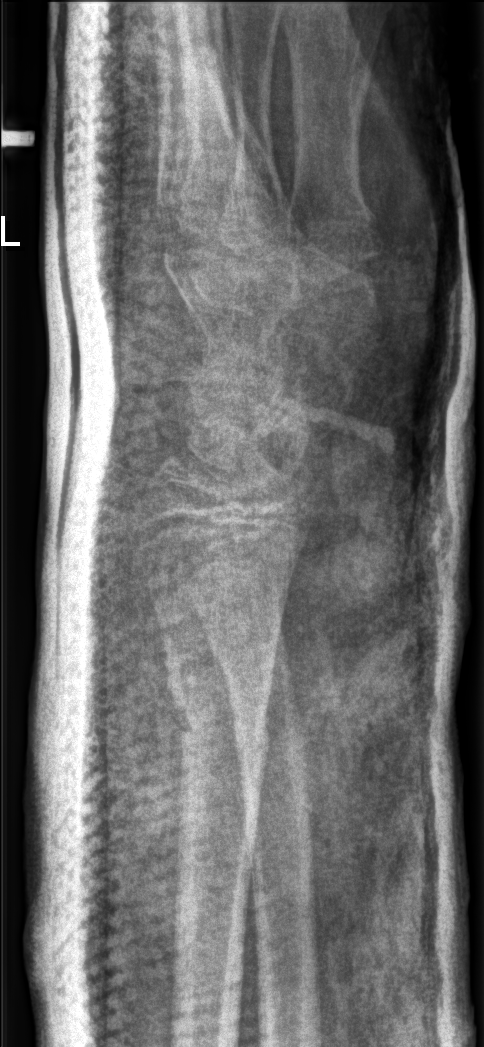 Left wrist plain film, lat, boy, 12.7 yo, cast present, 484x1047
Bone fracture: 1 @ [x1=164, y1=650, x2=276, y2=774]